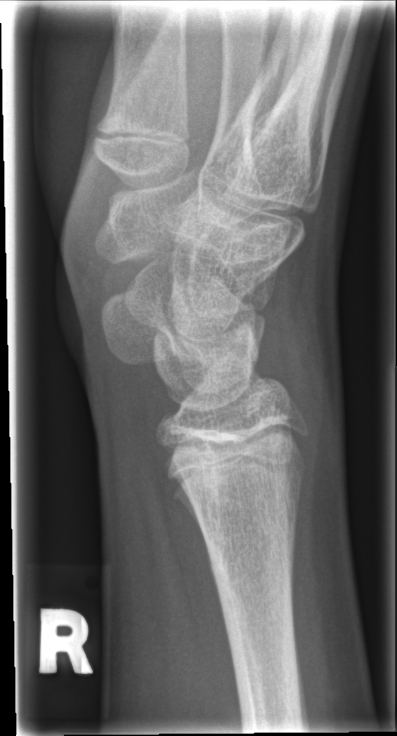

Lat view, right wrist X-ray, index exam, image size 397x736.
- No Fx annotated.